Lat | right wrist plain film. 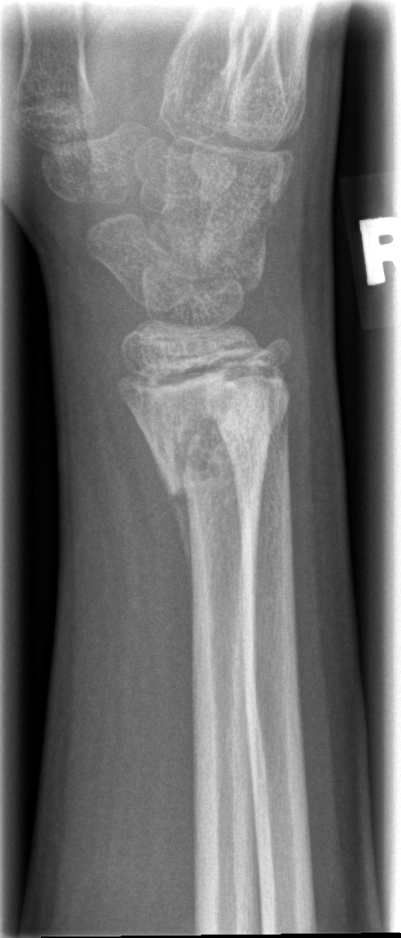

Periosteal reaction: (151, 448, 196, 602).
One Fx at (120, 371, 294, 498).
Fracture classified AO/OTA 23r-M/3.1.
Decreased bone density (osteopenia).